Posteroanterior projection · left wrist X-ray · image width 79.5 mm.
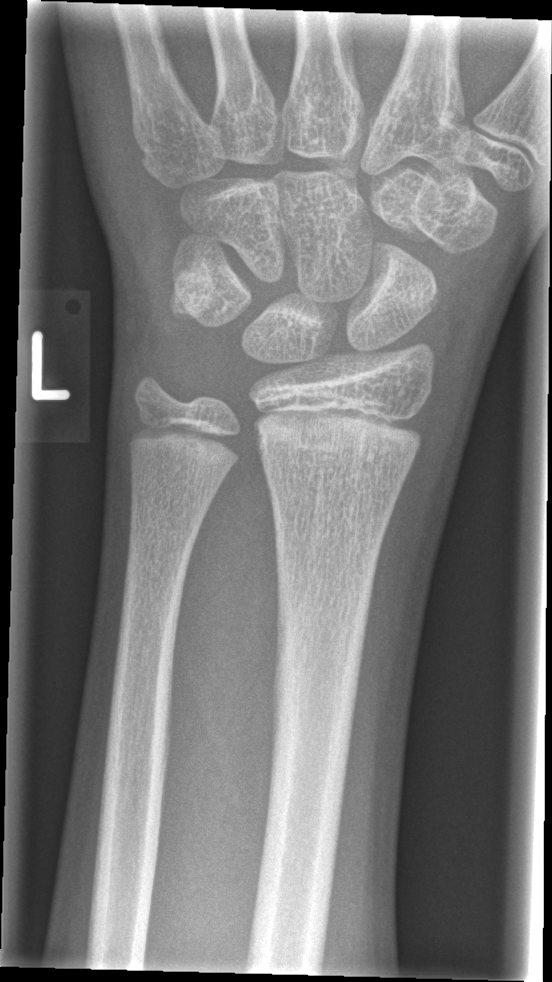 Fx: none.